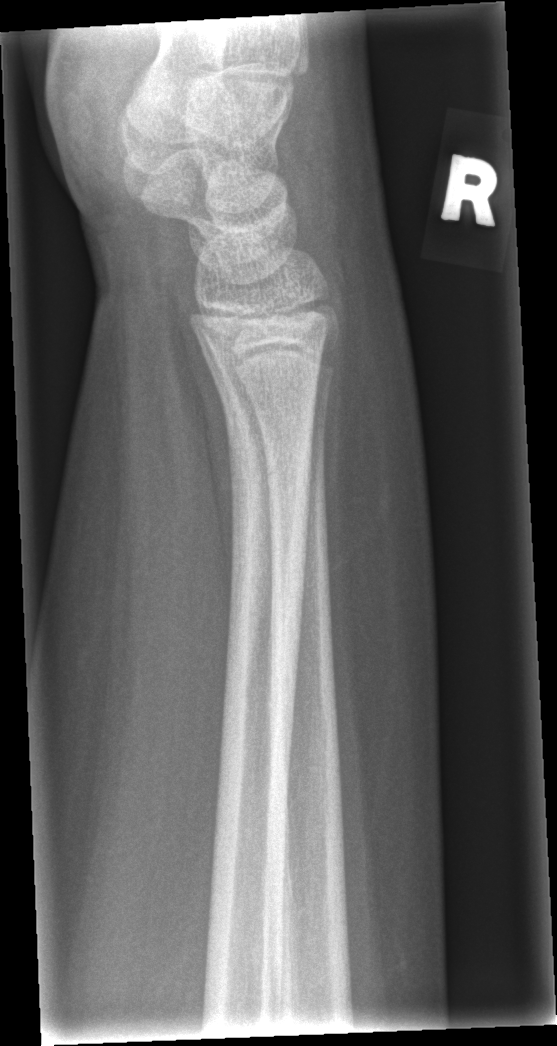
Right wrist XR; lateral projection
Fracture: none labeled.